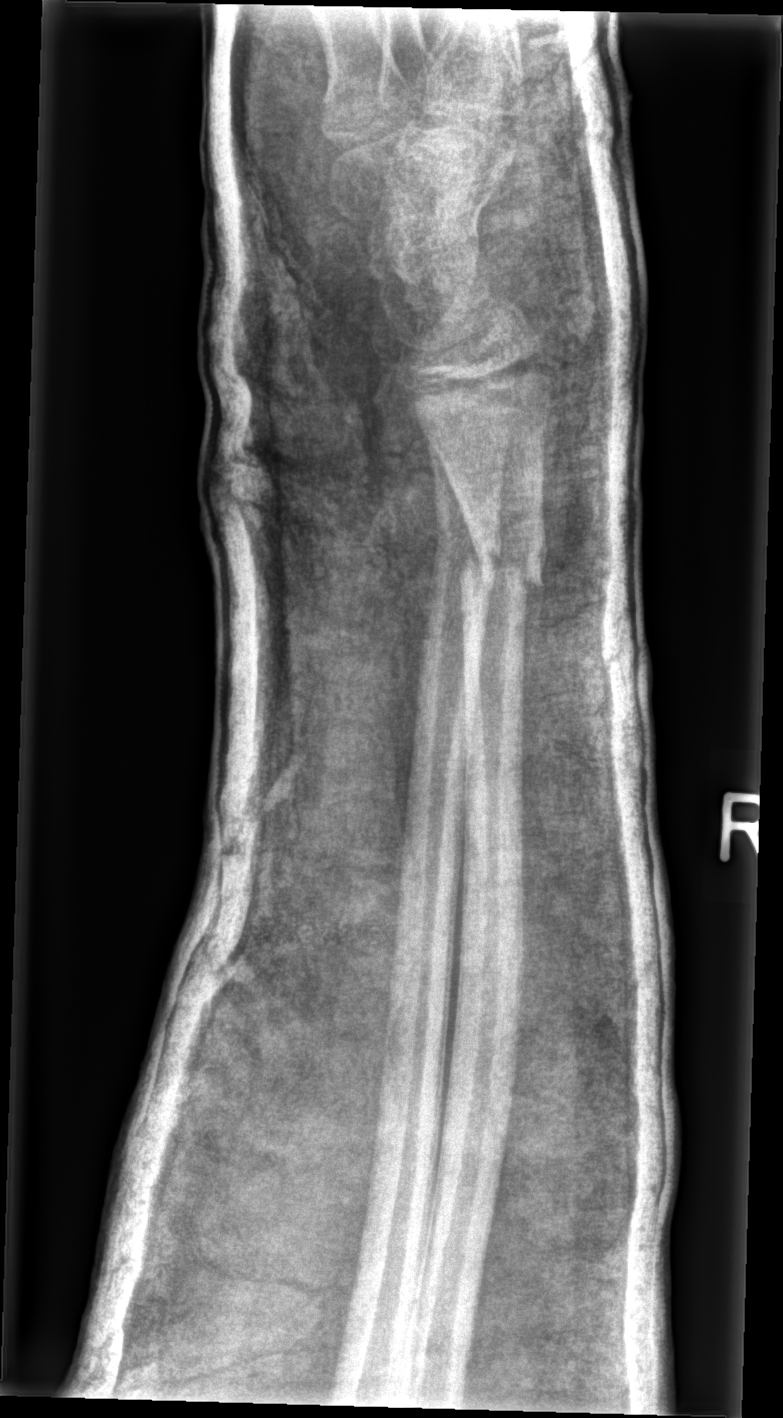
Rt plain radiograph of the wrist, lateral view, imaged through cast, 783x1418.
{"_coords": "pixel coordinates, top-left origin, xyxy", "fracture": "1 @ bbox(454, 532, 550, 608)"}